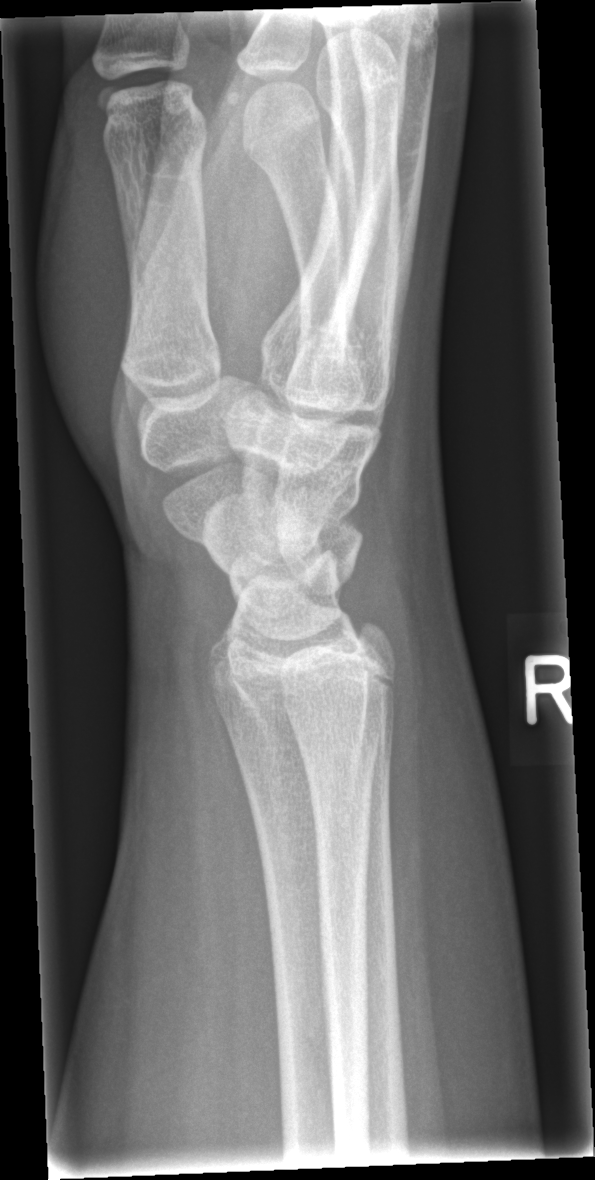 R pediatric wrist radiograph; lat; index exam; acquired on Siemens; image width 85.7 mm
Bone fracture: none labeled